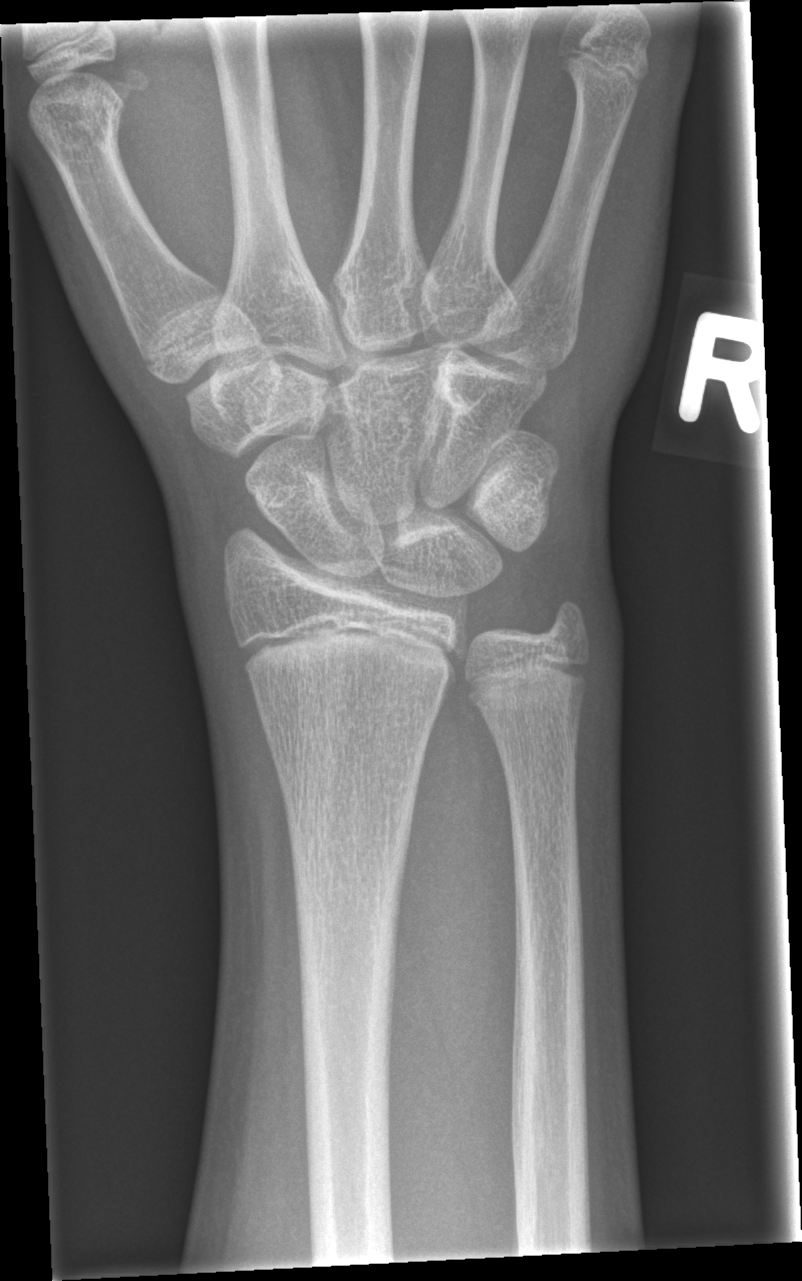 PA projection | R wrist X-ray | 14.6-year-old boy | 802 by 1281 pixels —
fracture: none labeled